L wrist XR · lat view · pediatric patient (male, age 13.2) · 512 by 991 pixels.
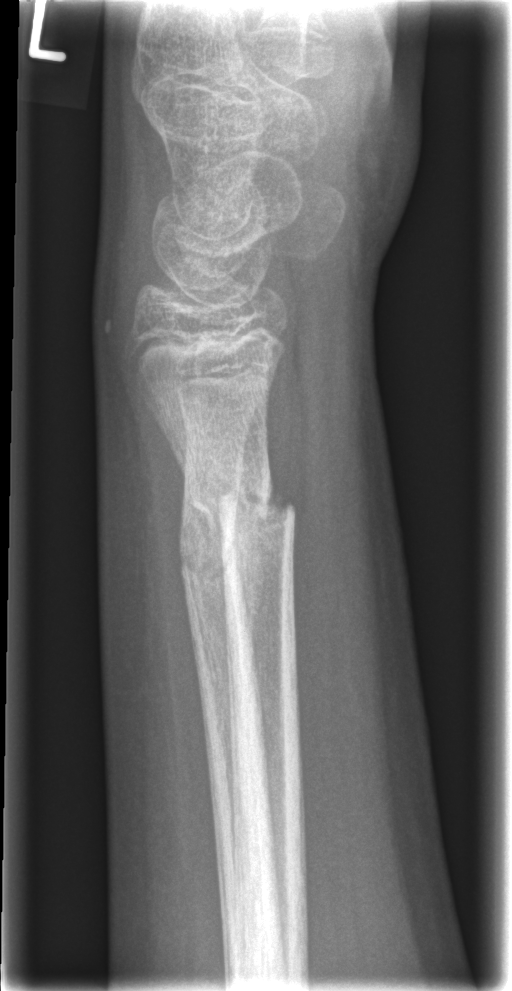
• Bounding boxes in image-pixel xyxy.
• Bone fracture: (189, 477, 297, 537), (174, 534, 256, 605).
• AO/OTA classification: 23-M/3.1; 23u-E/7.